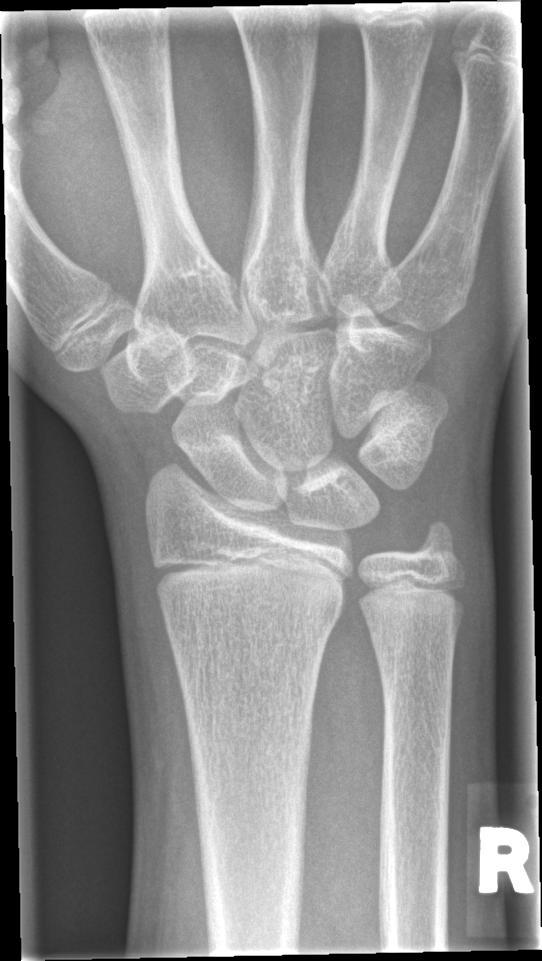
PA/AP projection; right wrist XR; 542 by 961 pixels.
Q: Fracture present?
A: Fracture: none labeled